Left wrist plain film | lat projection | 10.7y M | initial study | 69.1 mm image width — 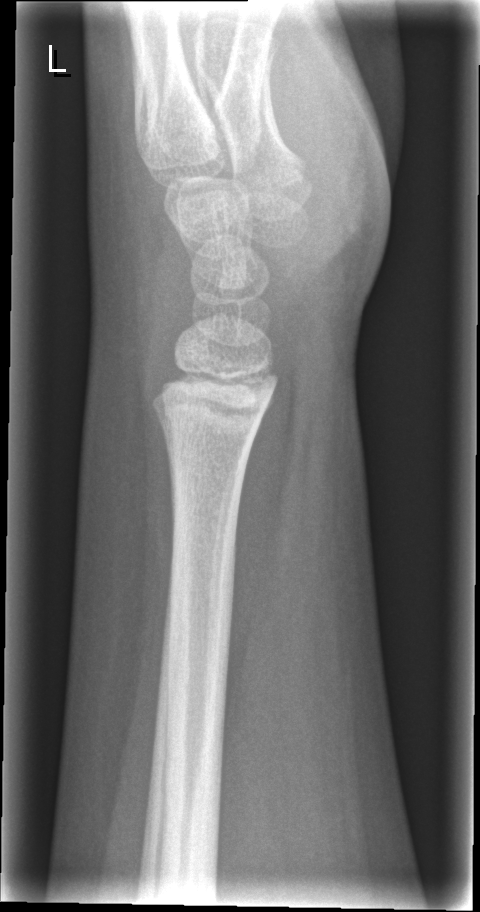 No fracture annotation.